Posteroanterior; L wrist X-ray; age 13.8 y, boy. 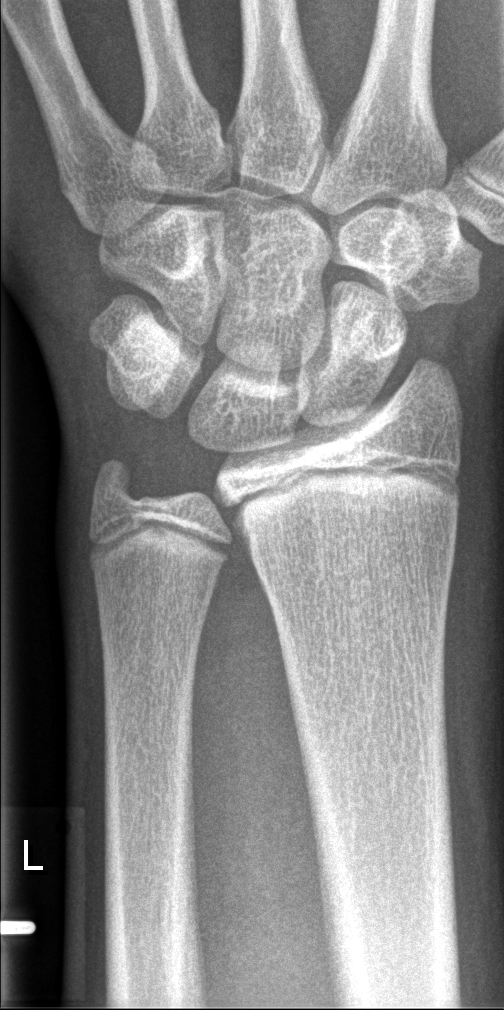

- No fracture labeled.